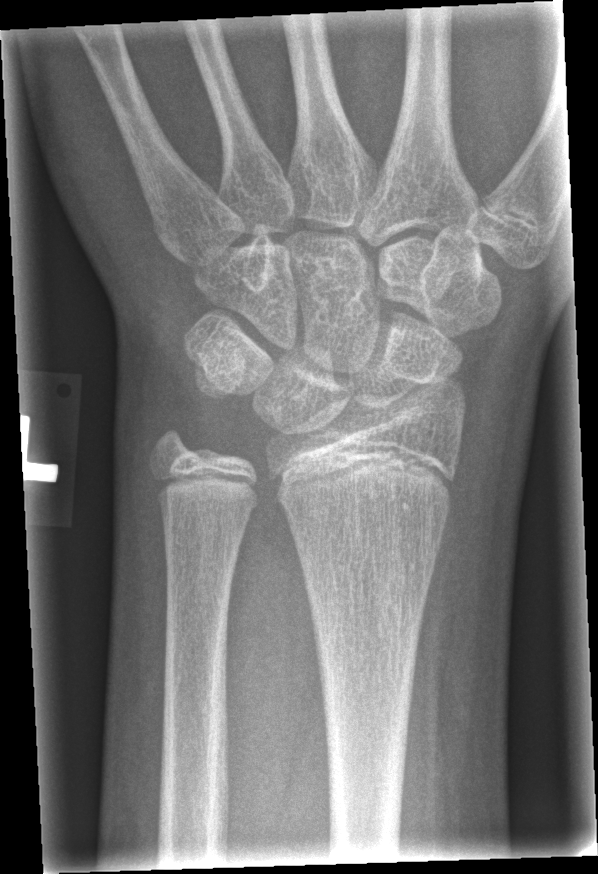

L wrist plain film · PA/AP view
FINDINGS — Fracture: none labeled.